Lat view | right wrist XR | follow-up study | cast in situ.

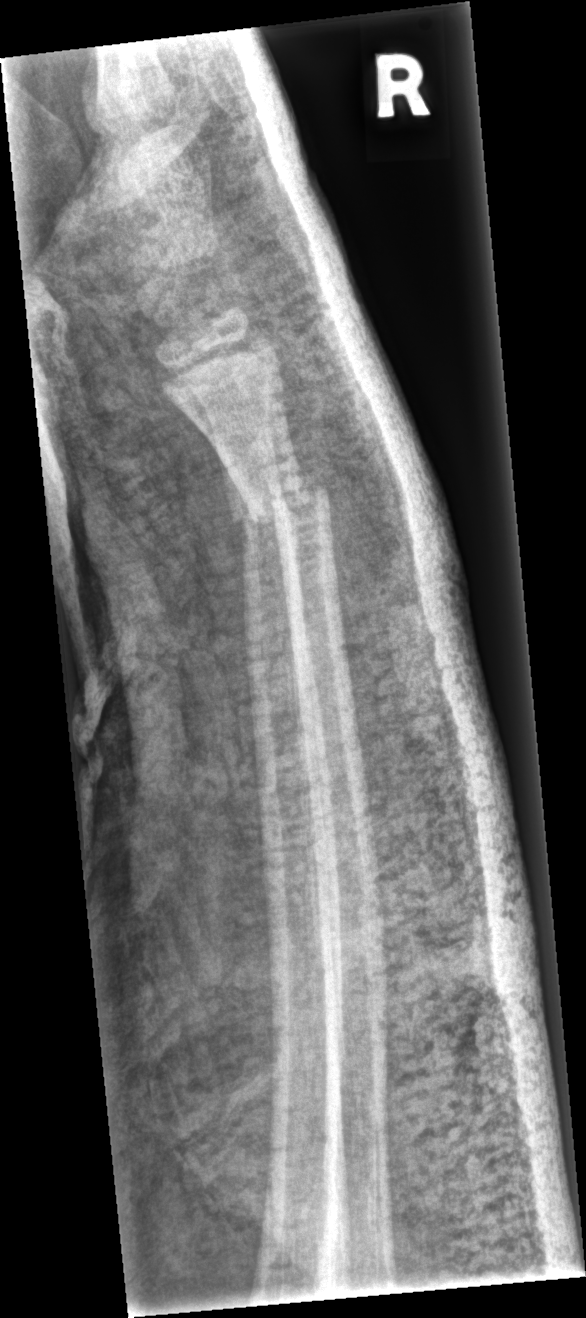 Fx: 1 @ (234, 481, 338, 544)